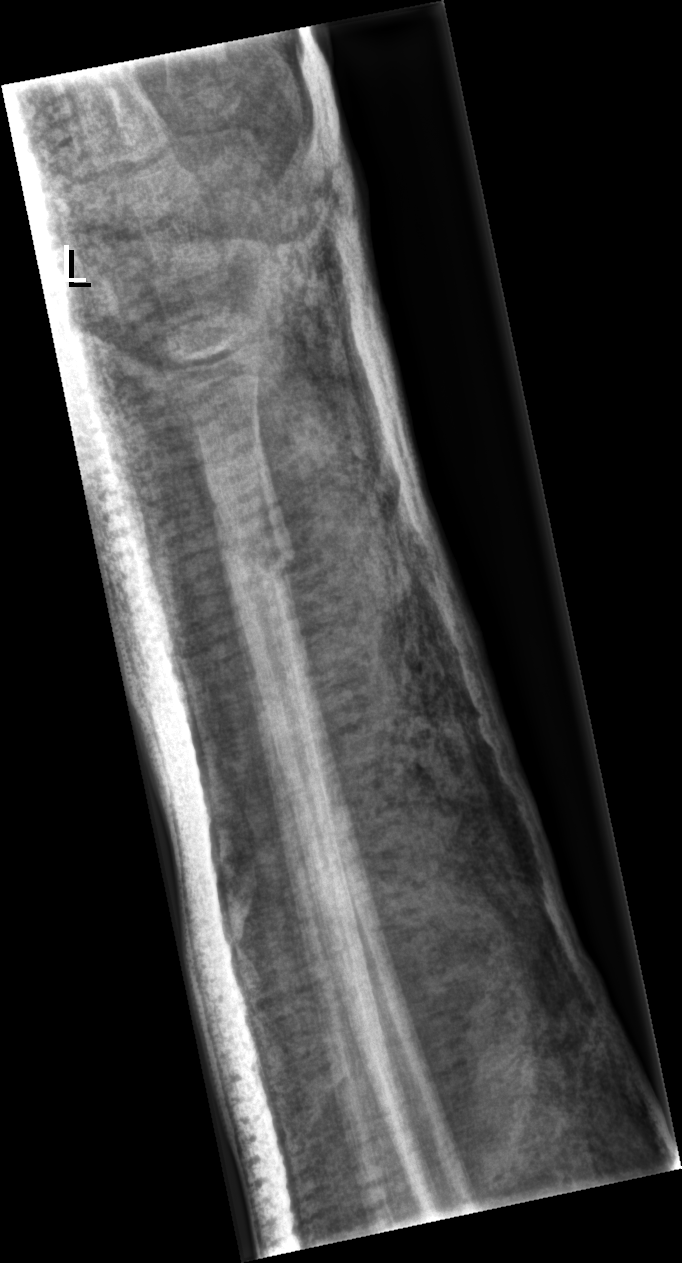

Lat · left pediatric wrist radiograph · in cast.
Bone fracture: 1 @ <204,498>-<303,588>